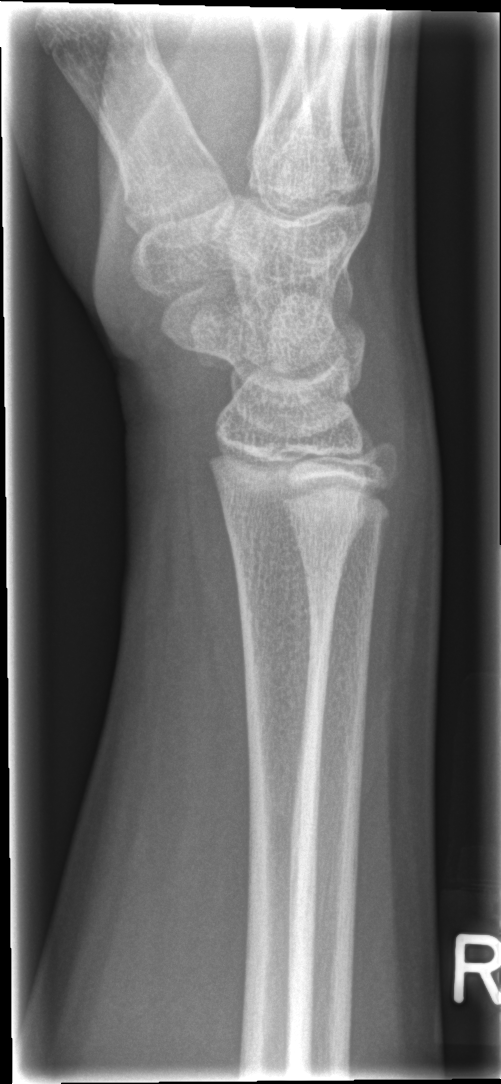 Right pediatric wrist radiograph, lat, diagnosis uncertain:
• Bone fracture identified at (217, 489, 370, 560).
• Fracture classified AO/OTA 23r-M/2.1.